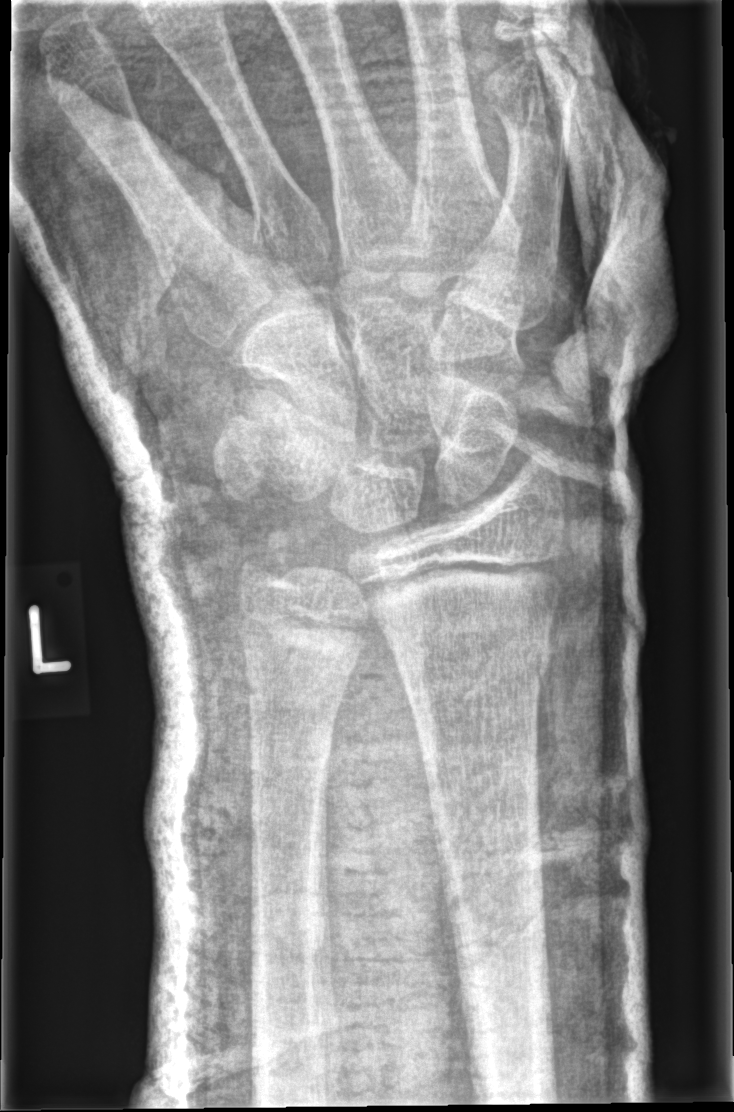
Left pediatric wrist radiograph · PA projection · cast in situ · image size 734x1112
FINDINGS: (coordinates are [x1, y1, x2, y2] in image pixels) Fx identified at [386, 622, 556, 692] [233, 522, 313, 601].